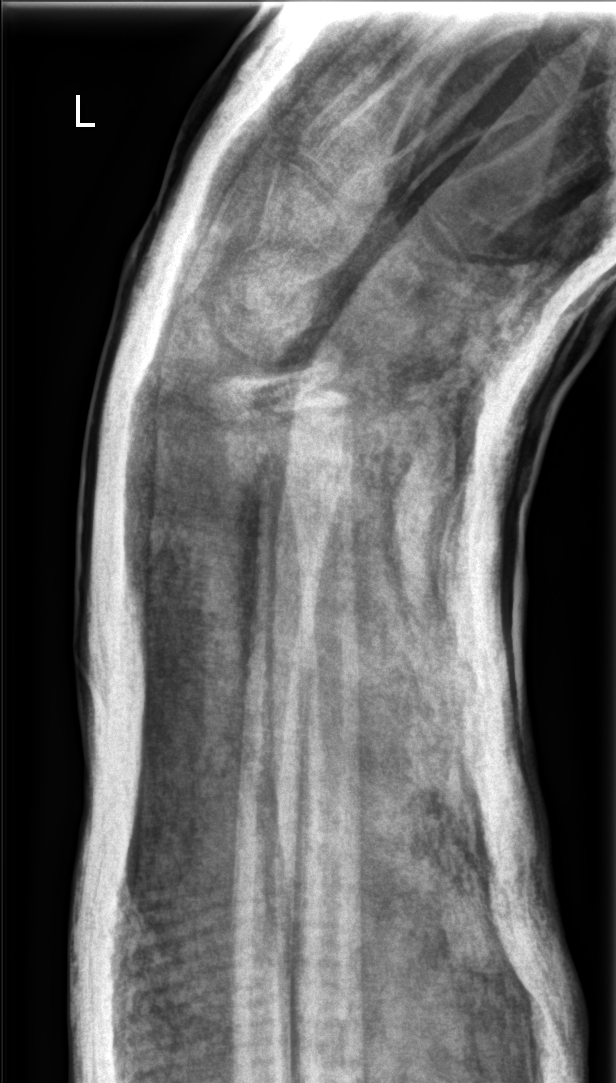

Lt wrist X-ray · lateral view · cast in situ · acquired on Siemens · image 88.7 mm wide.
Findings: AO code 23r-M/3.1; 23u-E/7. One Fx at [x1=214, y1=434, x2=361, y2=522].